Lat · right wrist X-ray · pediatric patient (boy, age 14.2) · in cast
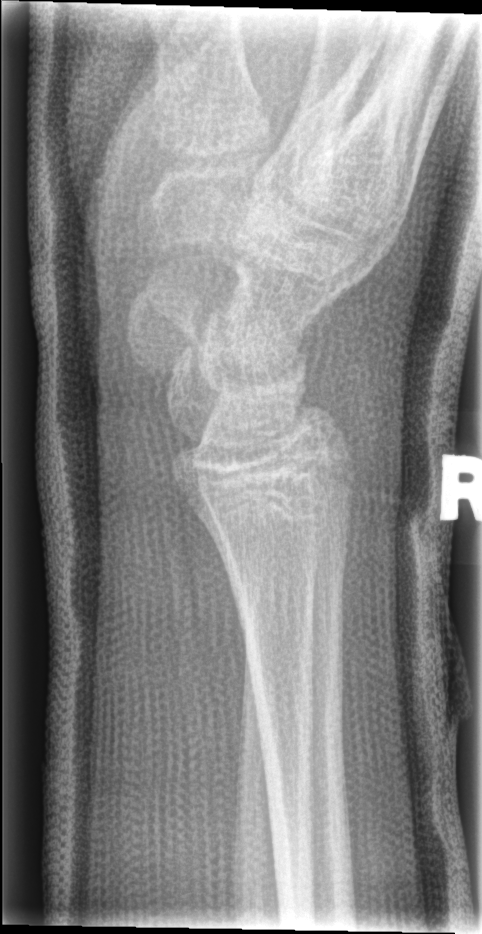

• AO code 23r-E/7.
• Fracture: present but not clearly seen in this view.